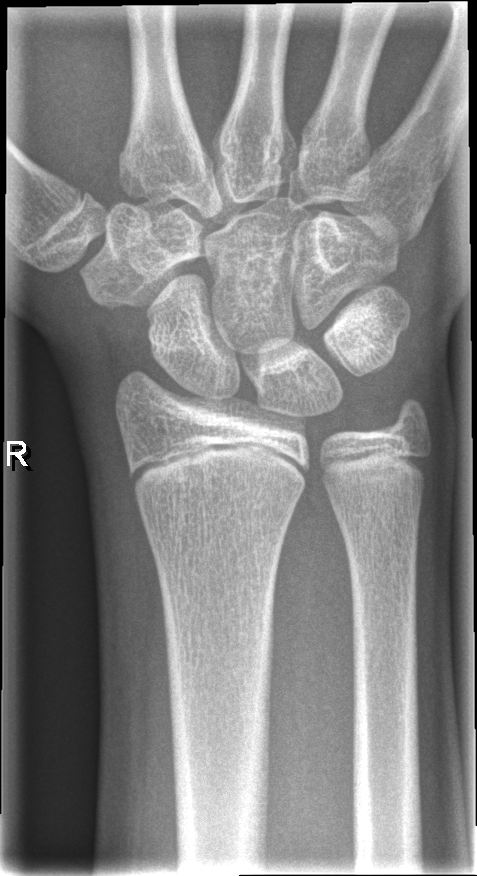

AP projection | right wrist X-ray —
No Fx annotated.